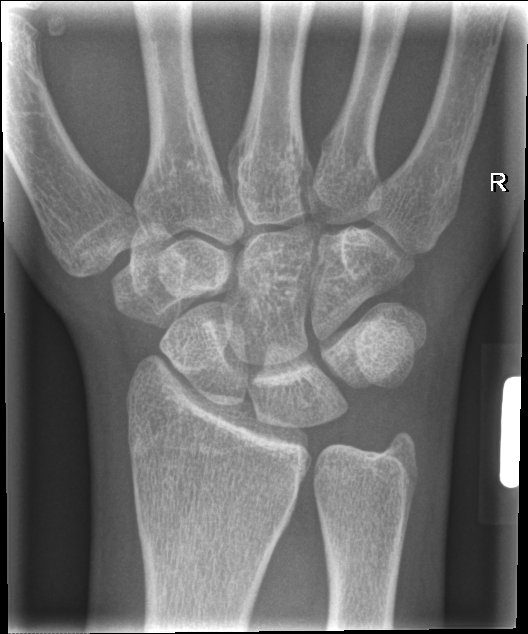 AP, right wrist plain film, pediatric patient (girl, age 16.3).
FINDINGS: No fracture bounding box.